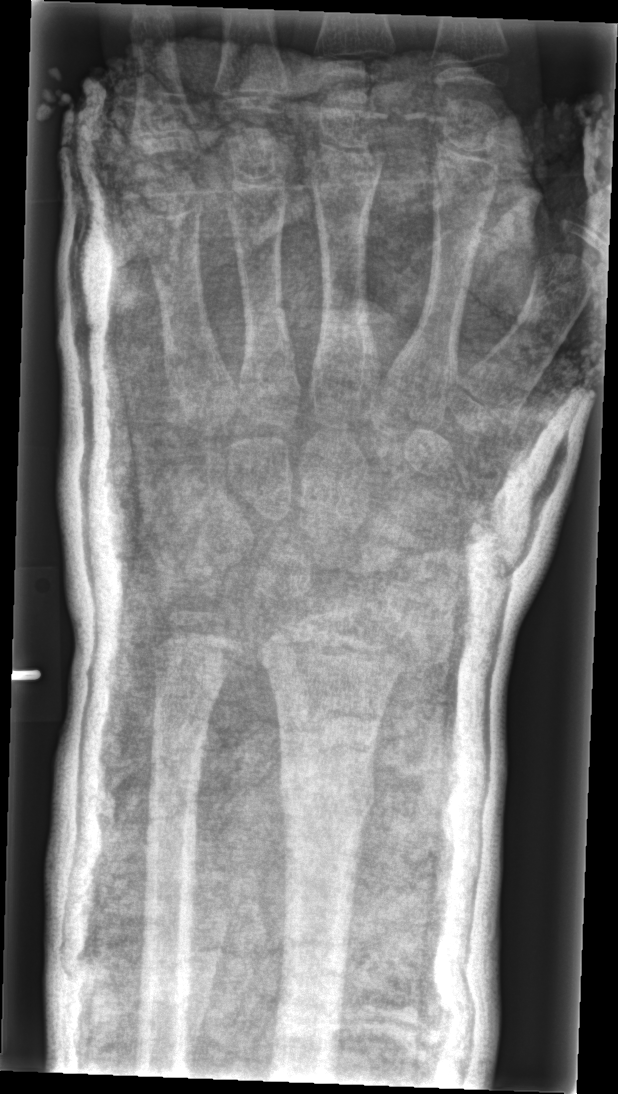
AP view, L plain radiograph of the wrist, in cast, image 89.0 mm wide —
{"_coords": "bounding boxes in image-pixel xyxy", "fracture": "(left=274, top=749, right=379, bottom=827)"}